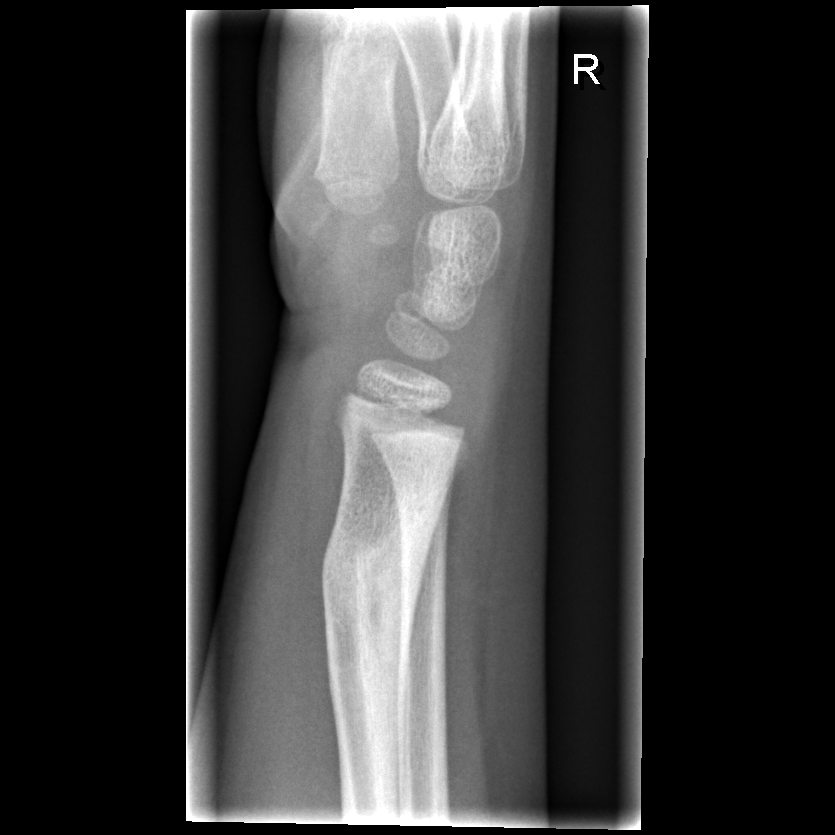
R wrist X-ray; lateral view —
Q: What is the AO/OTA classification?
A: AO/OTA classification: 23-M/3.1
Q: Is there a fracture?
A: Fracture: (left=319, top=518, right=437, bottom=662)